Lateral | left pediatric wrist radiograph | girl, 14 yo | Siemens | image width 81.5 mm.

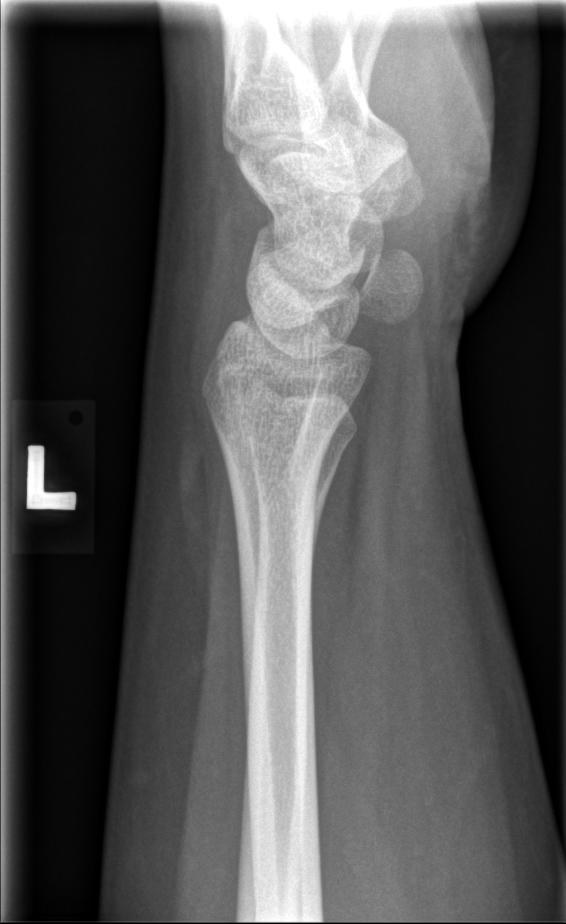

* No fracture labeled.